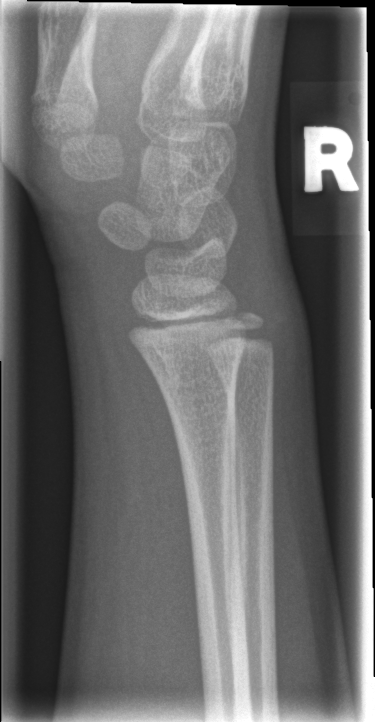

Right wrist plain film | lat | 6.9-year-old girl | initial study.
Bone fracture: none labeled